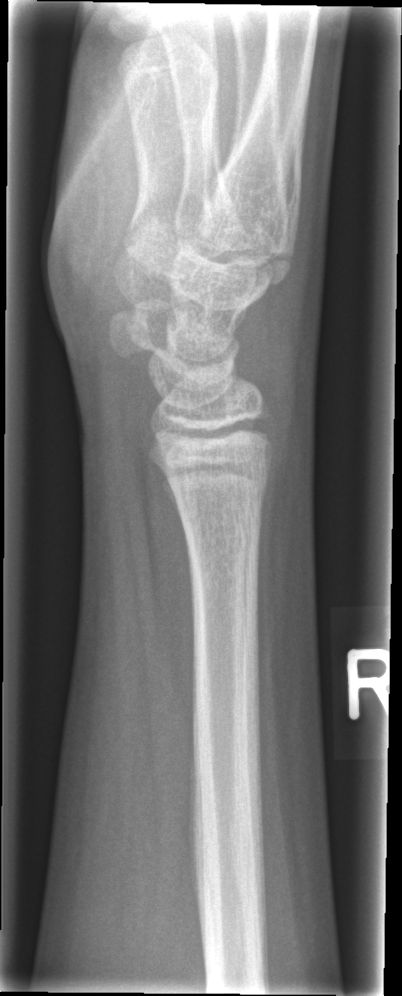 Lateral | right wrist X-ray | 10.6-year-old girl.
No fracture annotation.